Oblique · right wrist radiograph · 18.7-year-old girl · follow-up study.

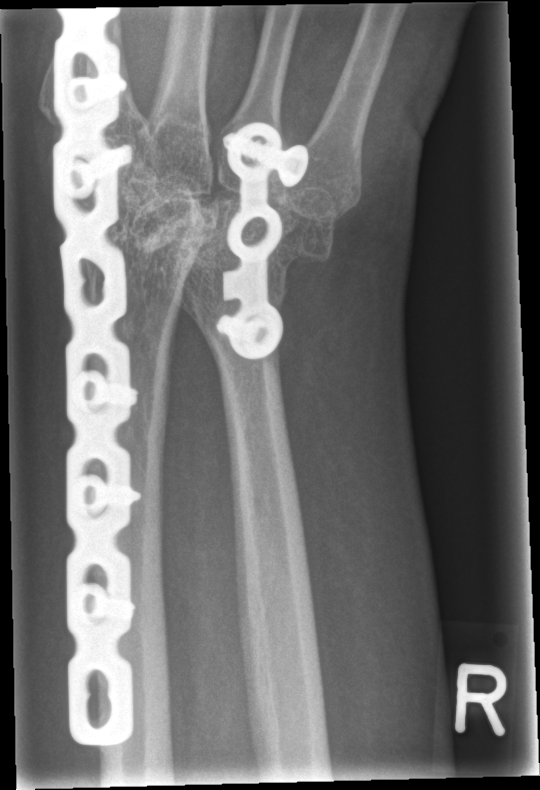 - Coordinates are [x1, y1, x2, y2] in image pixels.
- Hardware: bbox(50, 3, 144, 749) bbox(210, 121, 309, 361).
- No fracture bounding box.